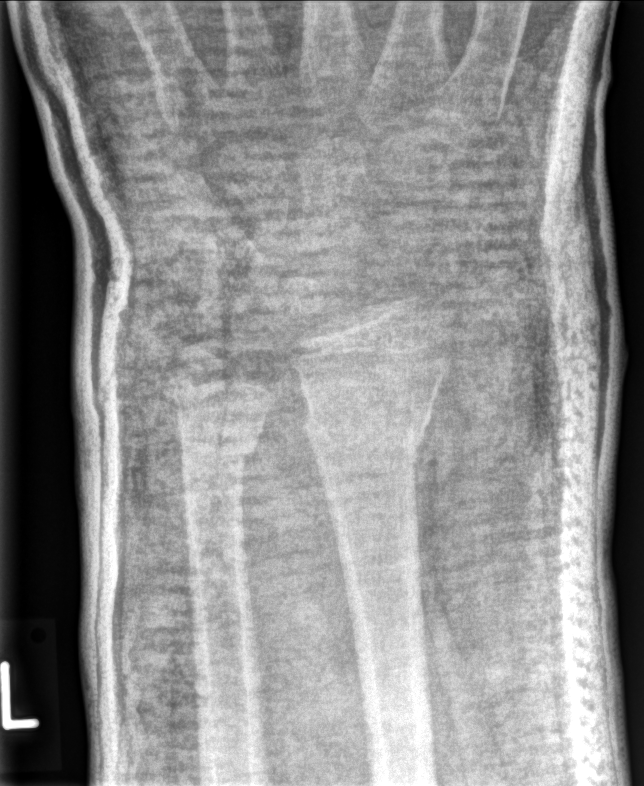

L wrist XR · frontal · pediatric patient (male, age 9.4) · in cast
• Fracture classified AO/OTA 23r-M/3.1; 23u-M/2.1.
• Fracture: (left=298, top=387, right=435, bottom=463); (left=172, top=418, right=260, bottom=466).